PA projection | right wrist X-ray | pediatric patient (female, age 14.2) | initial study | Siemens
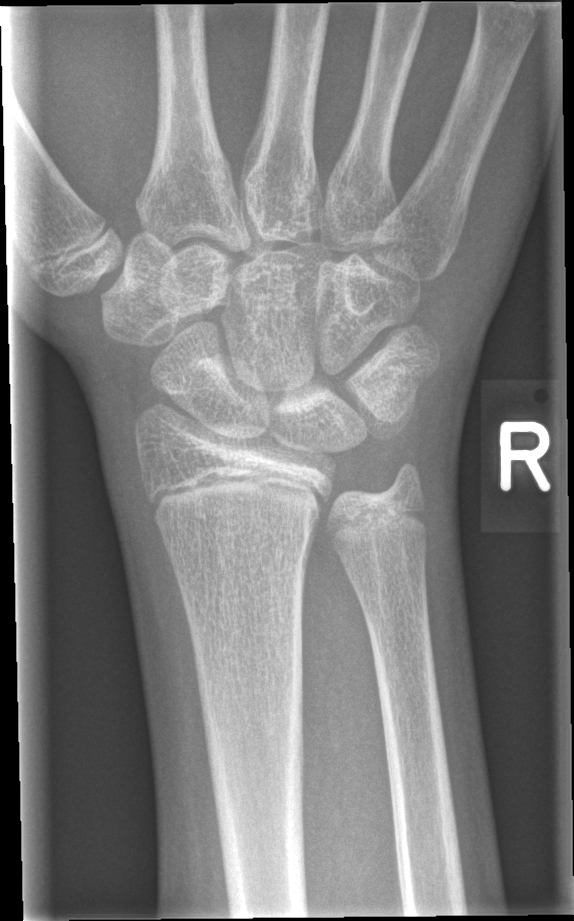

- No Fx annotated.